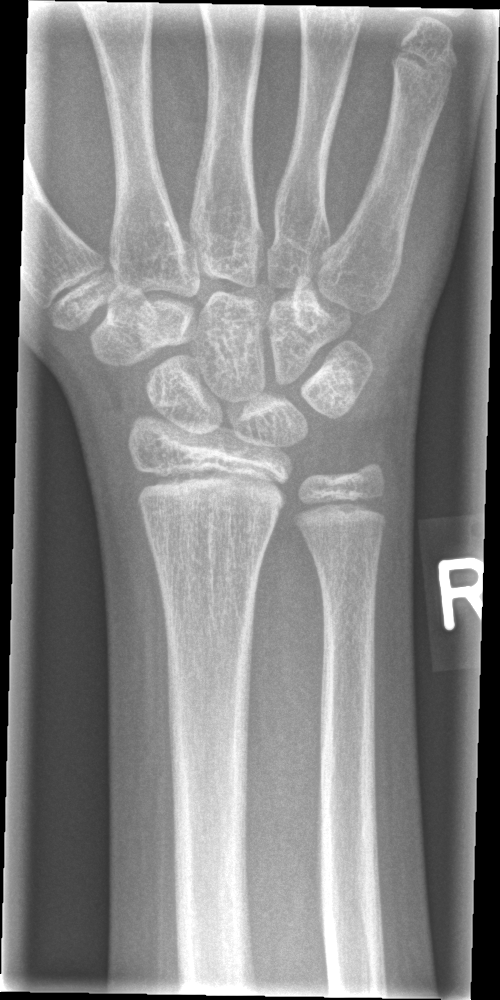
AP, Rt pediatric wrist radiograph, presentation radiograph
Findings: No fracture labeled.